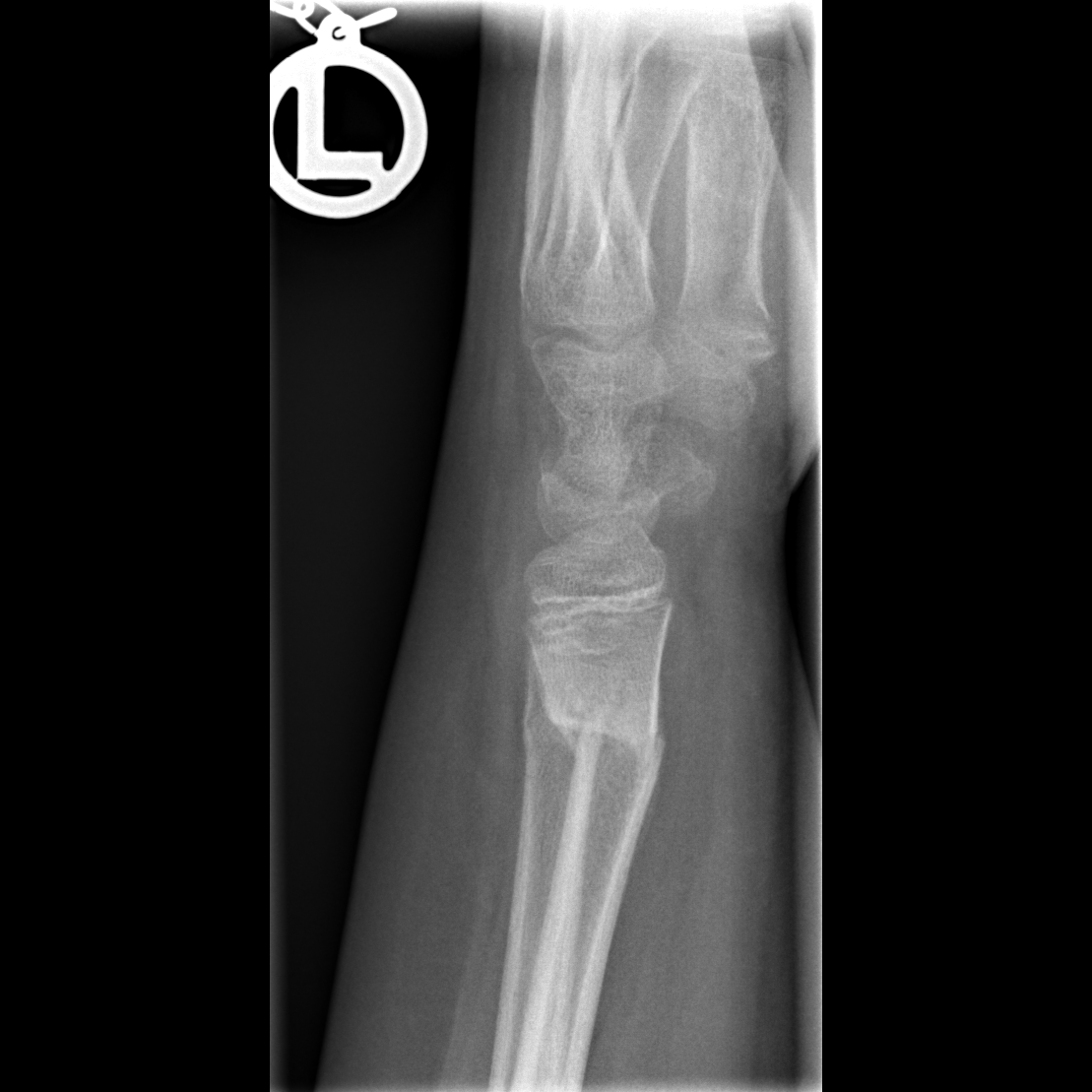
Lateral; left wrist radiograph; 12.1y M —
Reduced bone mineral density.
Fractures — <542,687>-<674,782>, <515,691>-<609,762>.